Right plain radiograph of the wrist; lat projection; pediatric patient (boy, age 8.3). 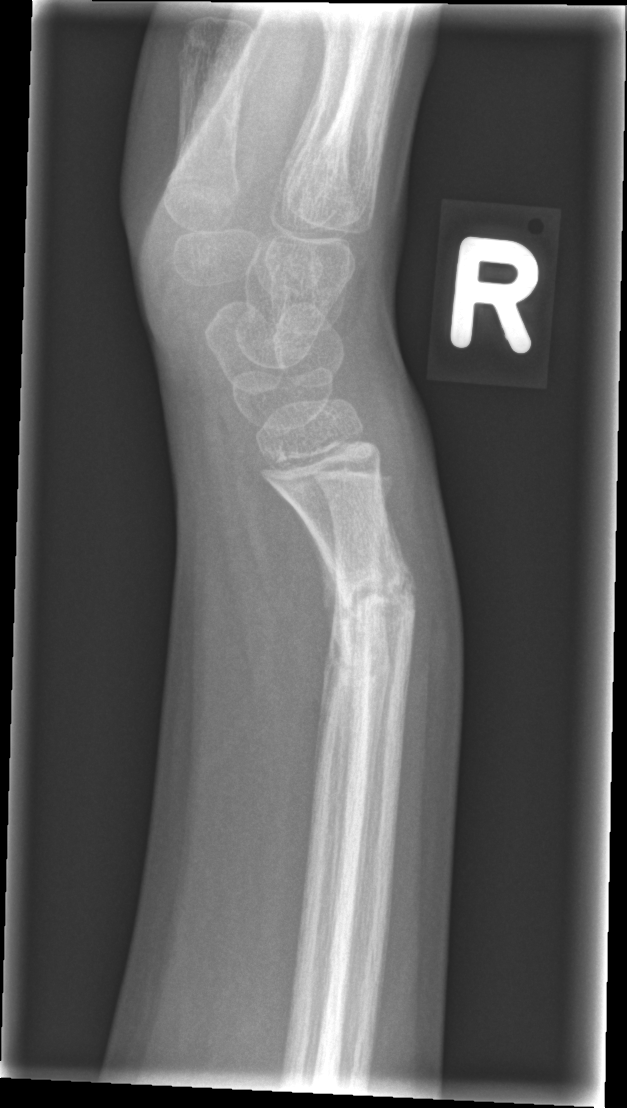 Findings: Bone fracture — [x1=318, y1=539, x2=420, y2=677]. Periosteal new bone identified at [x1=298, y1=512, x2=361, y2=1011]. Osteopenia.